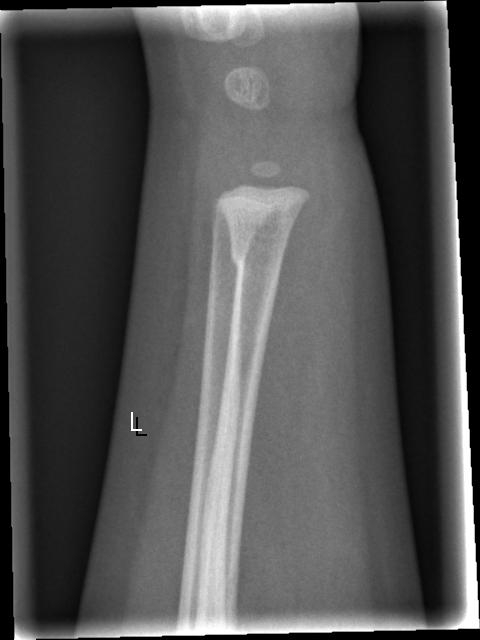
L pediatric wrist radiograph | lat view | girl, 1.6 yo | initial study | 480 x 640 px —
• Fx — bbox(226, 236, 288, 282).